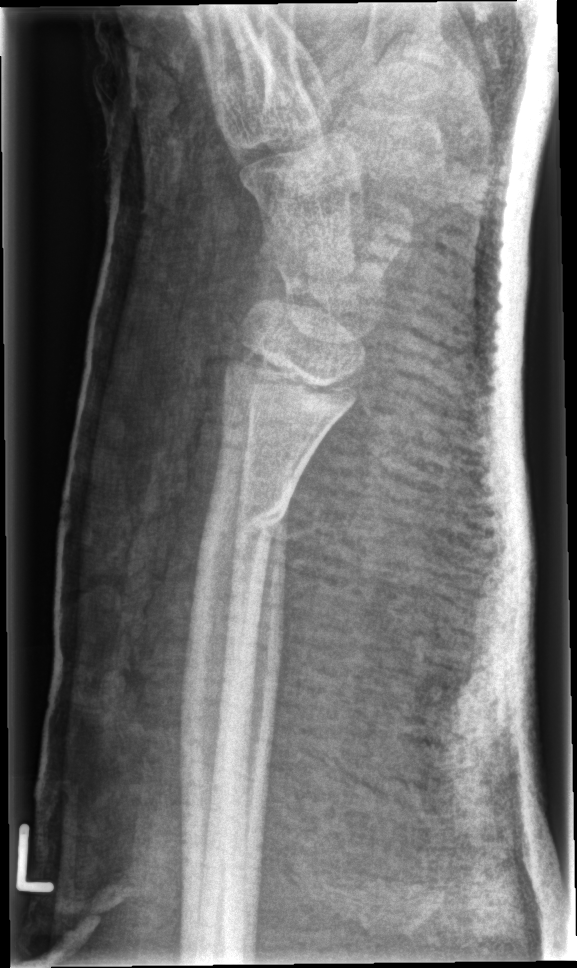
Left wrist plain film; lateral; cast in situ —
One fracture at <194,486>-<292,559>.